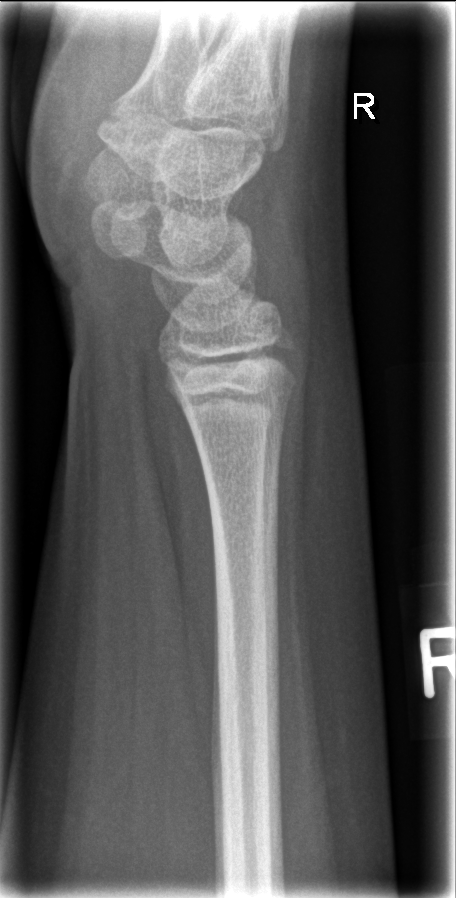 Lat projection | Rt wrist XR | 9.9y F | 456 x 898 px
* No Fx annotated.